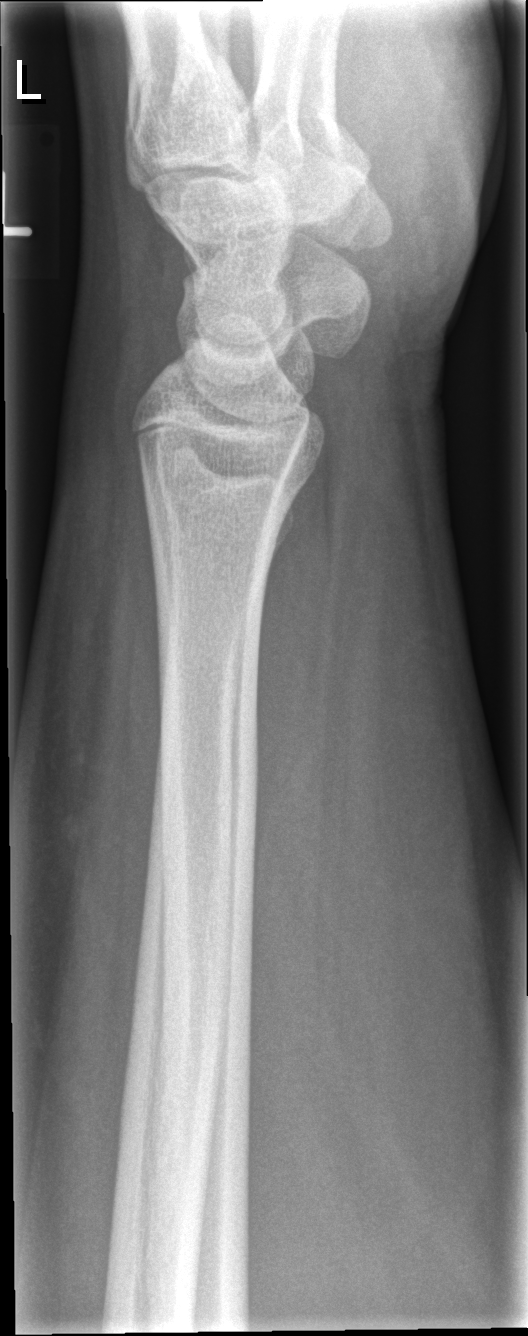
Lateral projection · left wrist XR · presentation radiograph · acquired on Siemens · image 76.0 mm wide.
bone fracture: none labeled